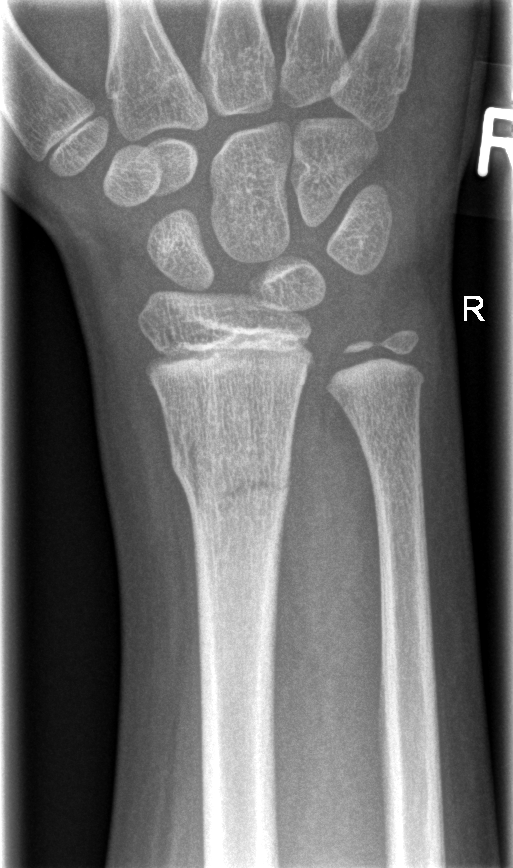 PA/AP; Rt wrist radiograph; presentation radiograph; detector: Siemens
Q: Locate any fractures.
A: Bone fracture: bbox(165, 422, 293, 522)
Q: What is the AO/OTA classification?
A: AO code 23r-M/3.1